Right wrist XR, PA, 10.3y F —
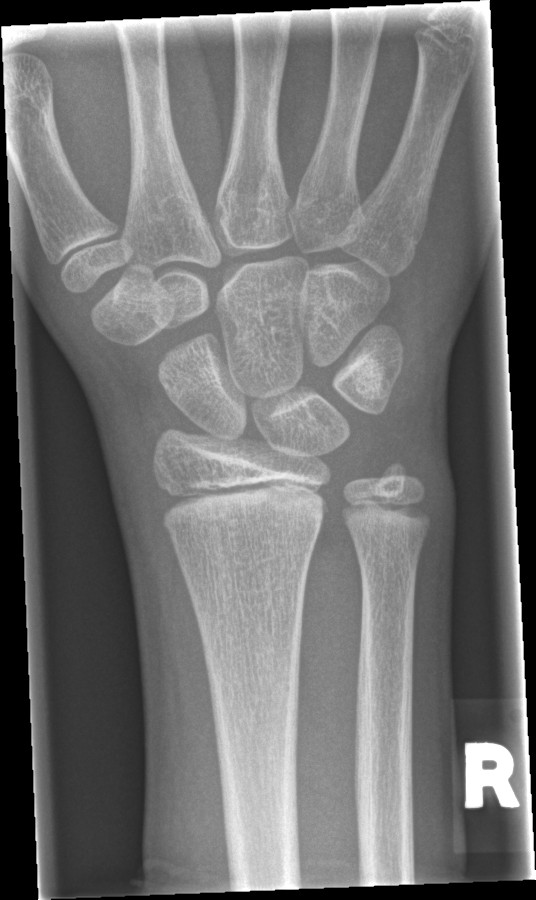

Fx: none labeled